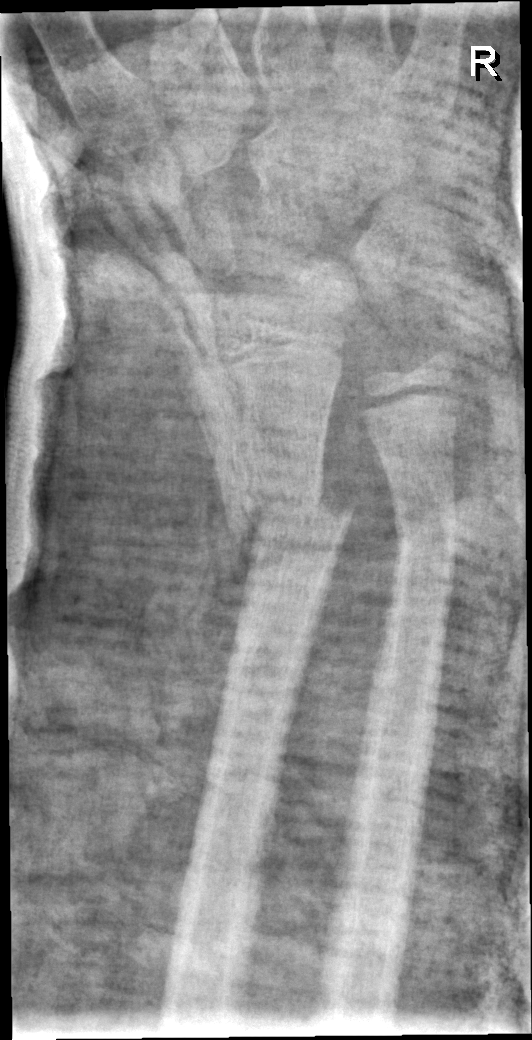 PA/AP view | right wrist XR | boy, 9.4 yo | follow-up | 76.6 mm image width.
(boxes as x1,y1,x2,y2 (top-left / bottom-right, pixel units))
AO code = 23-M/3.1
Fx = 2 @ (212, 453, 359, 577); (387, 489, 463, 579)